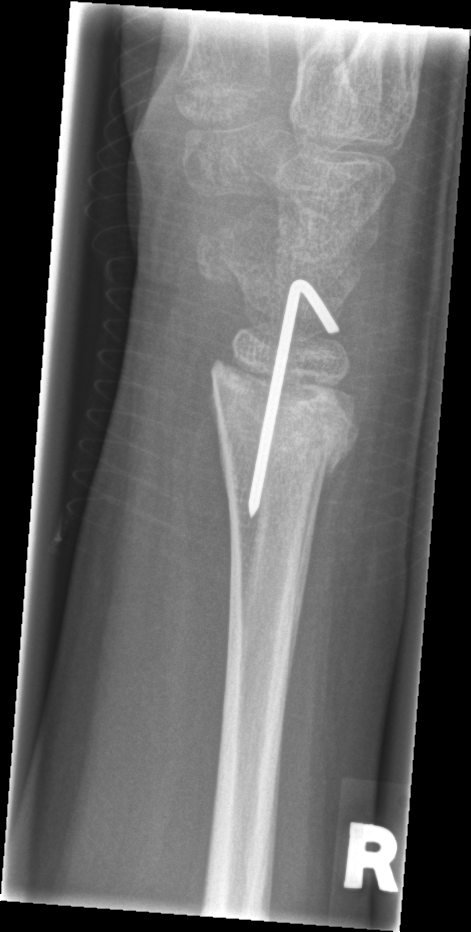

Right wrist X-ray | lateral projection | image 67.8 mm wide:
• Boxes as x1,y1,x2,y2 (top-left / bottom-right, pixel units).
• Bone fracture identified at (left=278, top=385, right=362, bottom=483).
• Periosteal reaction: (left=285, top=426, right=360, bottom=693).
• Metal — (left=248, top=280, right=339, bottom=520).